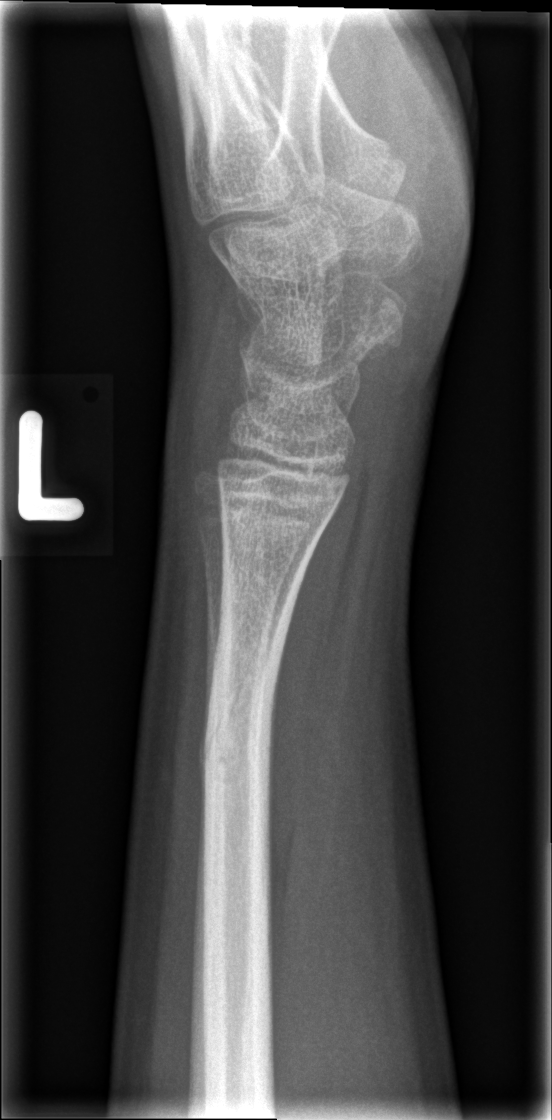

Left wrist X-ray | lat | follow-up.
Findings: (bounding boxes in image-pixel xyxy) One bone fracture at <191,619>-<293,829>. Osteopenic.